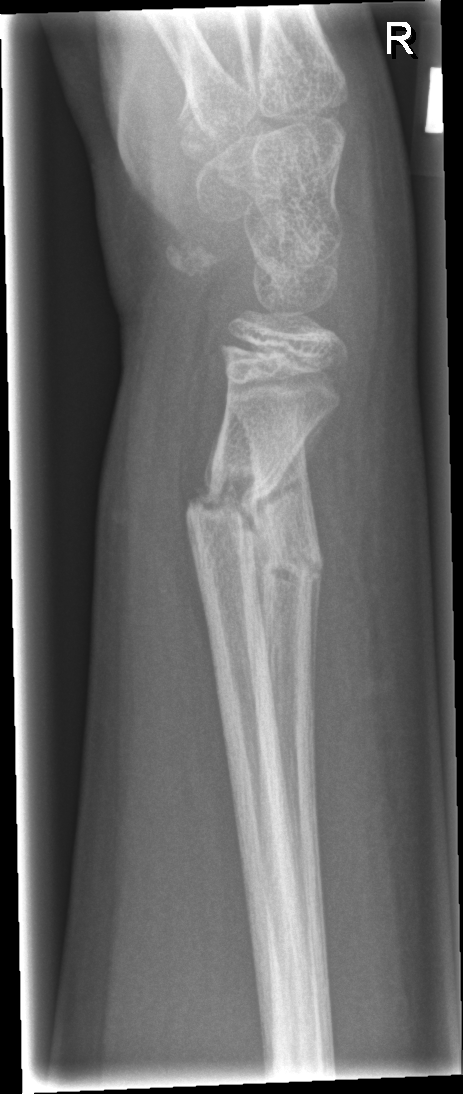
Lateral view; Rt wrist plain film; 11.9y M; subsequent exam; image 66.7 mm wide —
Fracture: (182, 455, 276, 558), (252, 535, 329, 600). Reduced bone mineral density. Fracture classified AO/OTA 23-M/3.1. Periosteal new bone: (308, 571, 324, 742).